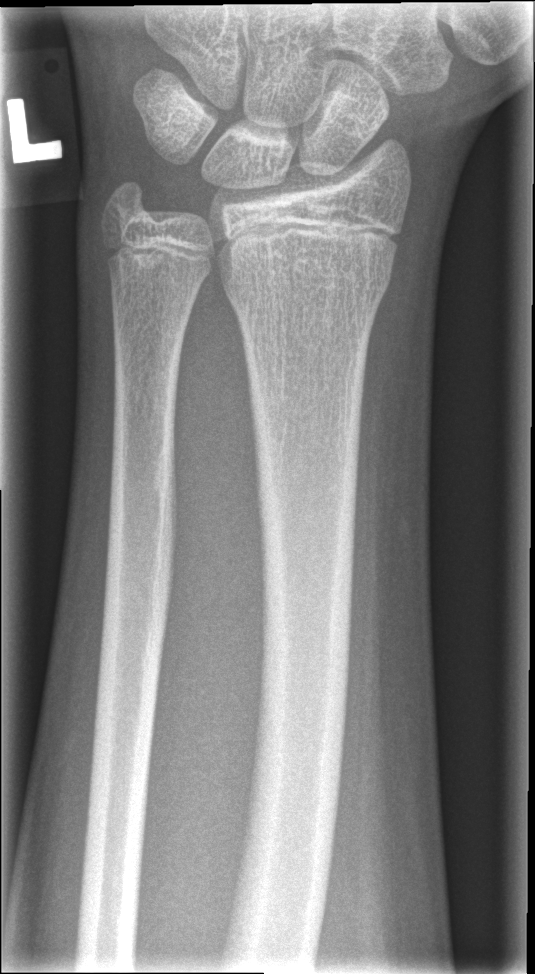 AP view; left wrist plain film; 13.9y F.
Fracture = [x1=217, y1=242, x2=394, y2=311]
AO code = 23r-M/2.1